Right wrist XR | lateral view | pediatric patient (male, age 9.5) —
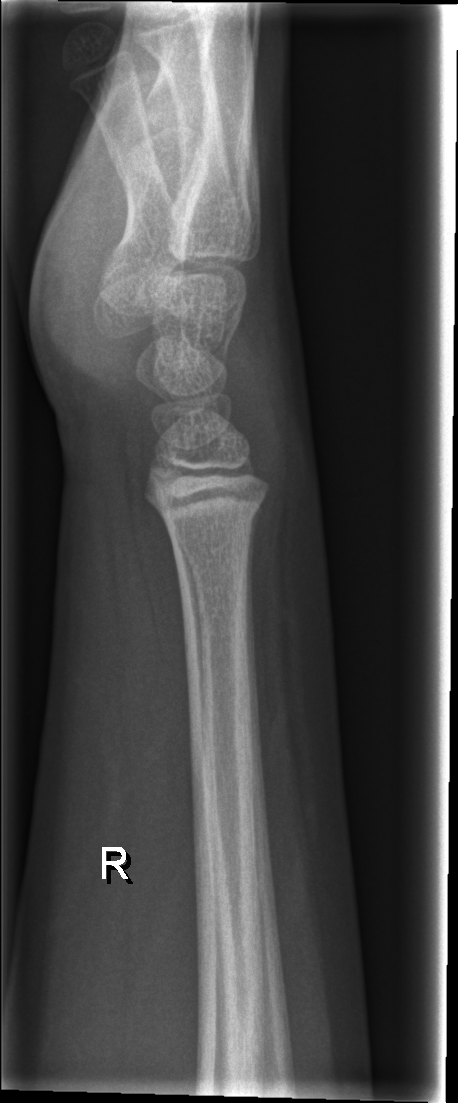 (pixel coordinates, top-left origin, xyxy)
Fx = 1 @ 157 487 268 547